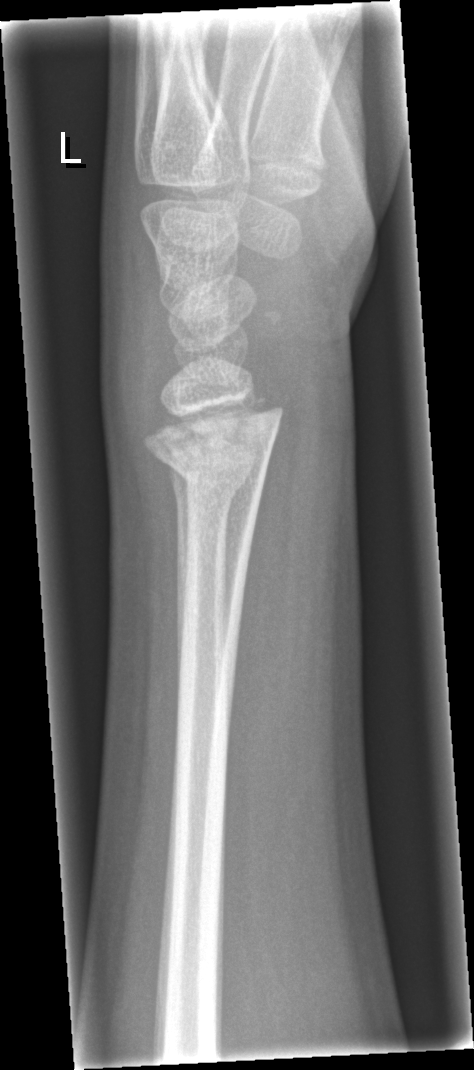 Lat, Lt wrist XR, initial study
FINDINGS — Fracture: [x1=140, y1=392, x2=284, y2=506]. Fracture classified AO/OTA 23r-E/2.1; 23u-M/2.1.